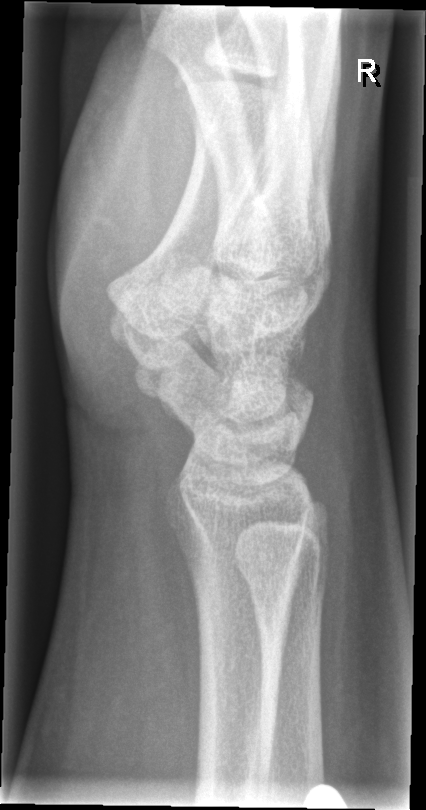 Right wrist radiograph; lat; age 17.3 y, female:
{"fracture": "none labeled", "metal": "300,784,348,809"}